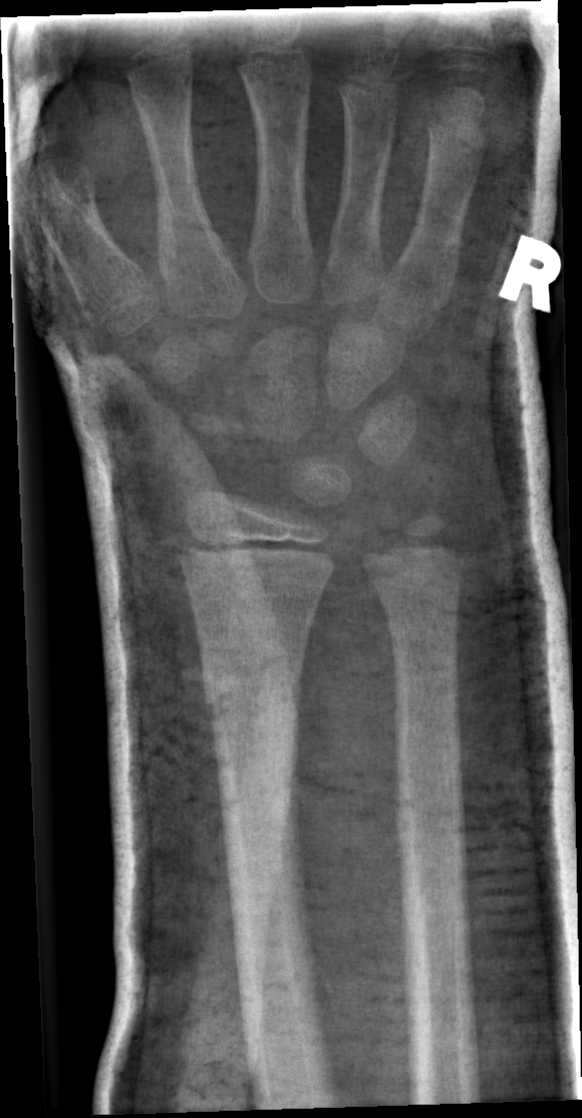 PA/AP projection · Rt wrist X-ray · 7.1-year-old boy · follow-up study
Coordinates are [x1, y1, x2, y2] in image pixels.
Fx identified at (202, 654, 304, 735).